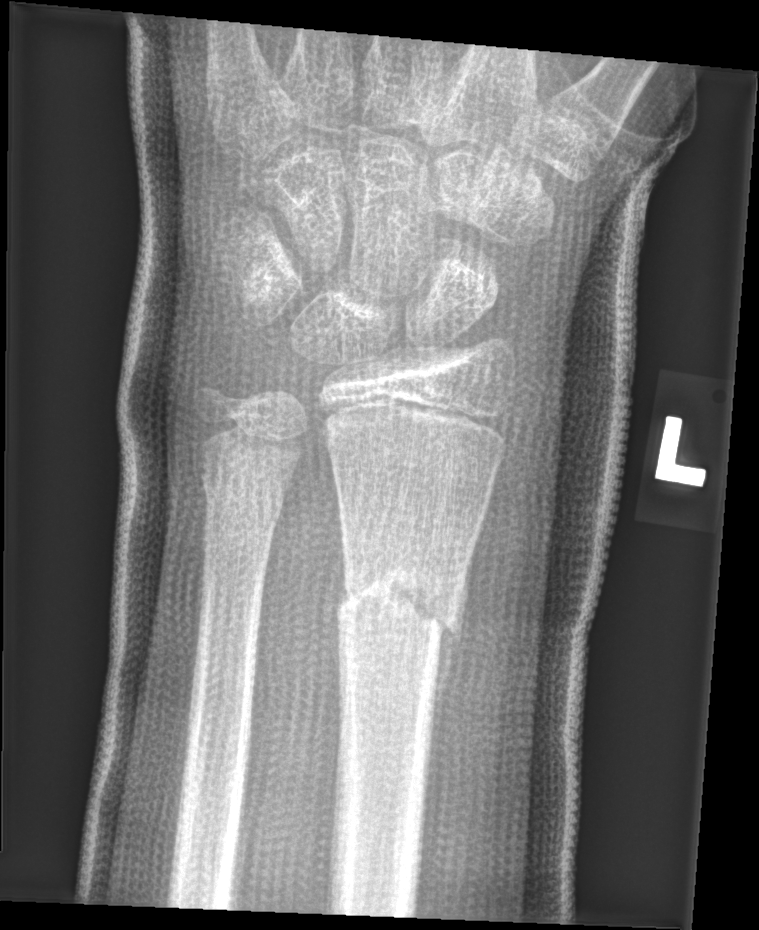 Posteroanterior view | Lt pediatric wrist radiograph | follow-up study.
* Fracture identified at [x1=330, y1=567, x2=464, y2=647] [x1=198, y1=471, x2=284, y2=527].